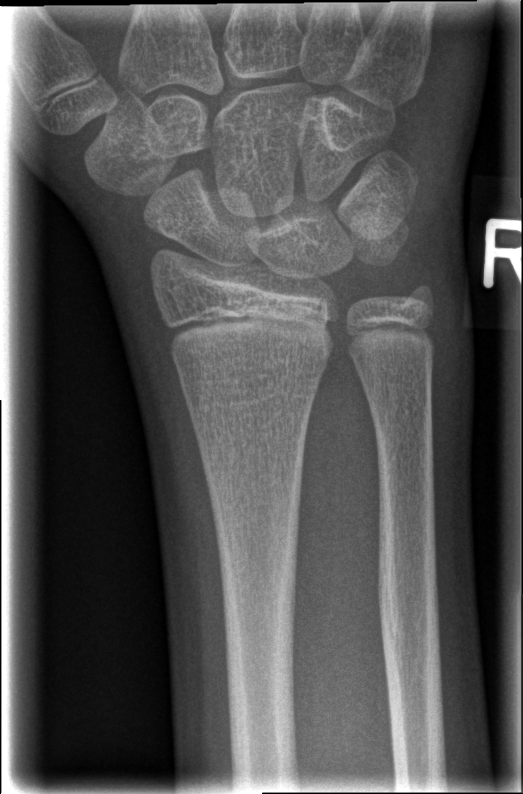 PA view; right wrist XR; pediatric patient (girl, age 12.5)
  fracture: none labeled